L wrist XR | lateral projection
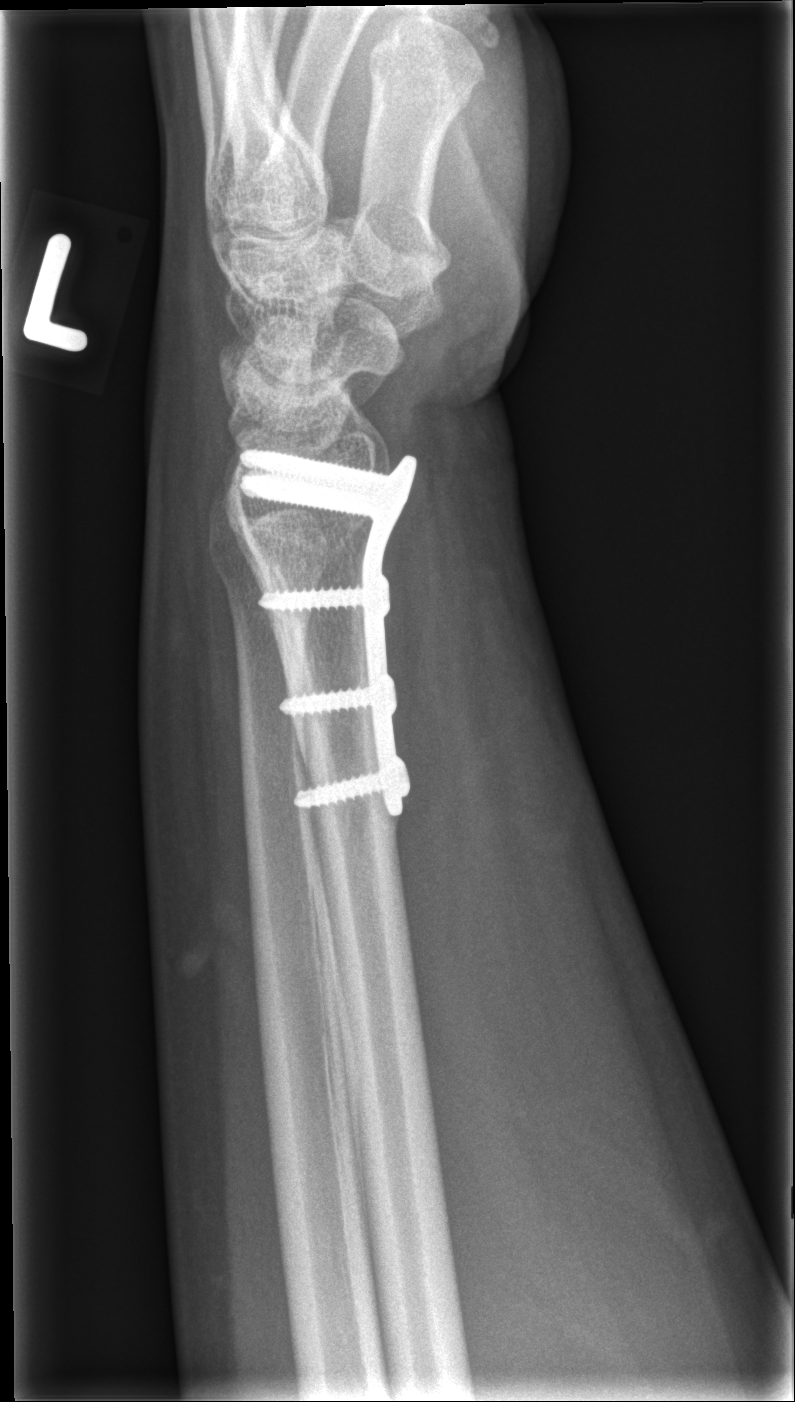
(bounding boxes in image-pixel xyxy)
Fx = none labeled
Metallic hardware = (234, 438, 420, 828)